Left wrist radiograph; PA view; 5.7y F; cast in situ; acquired on Siemens — 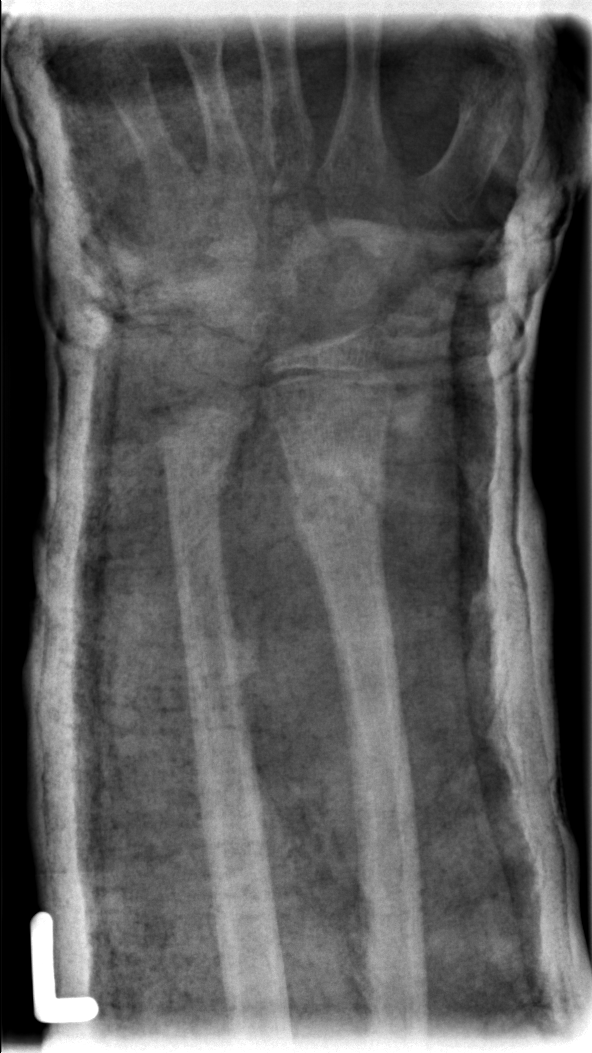 - Boxes as x1,y1,x2,y2 (top-left / bottom-right, pixel units).
- AO code 23-M/3.1.
- Fracture identified at (283, 445, 391, 550), (158, 438, 239, 495).